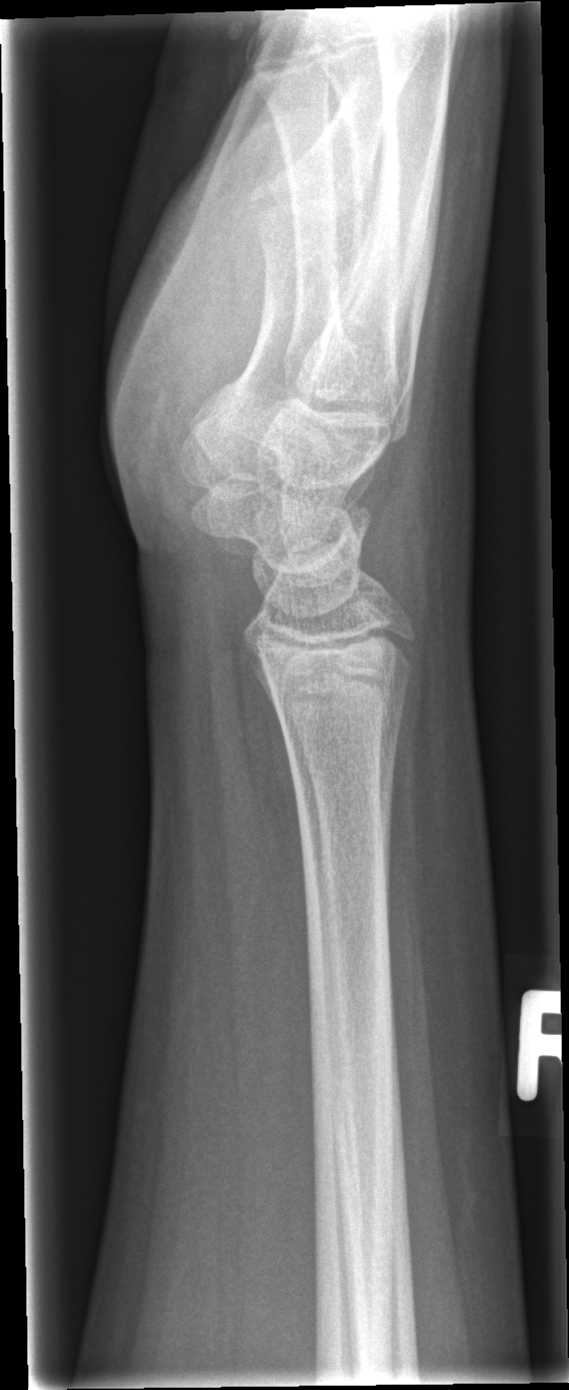 Lateral · right wrist pediatric wrist radiograph · pediatric patient (male, age 13.5)
Bone fracture = none labeled